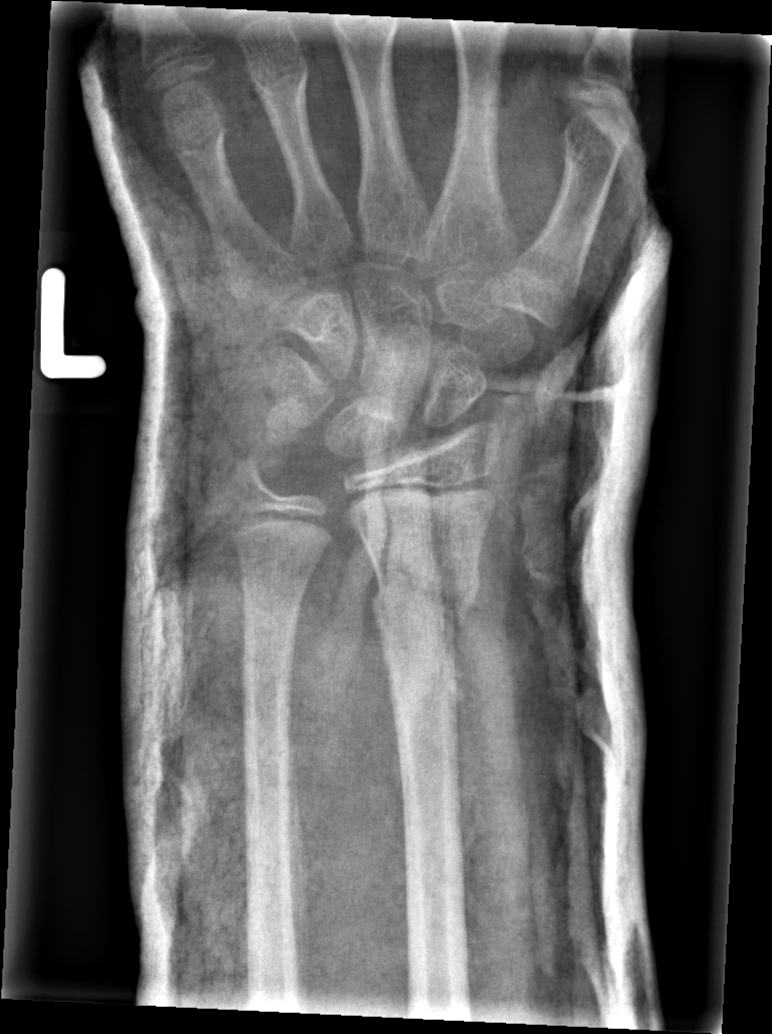

PA/AP projection | Lt plain radiograph of the wrist | subsequent exam | cast in situ | image width 111.2 mm
{
  "_coords": "coordinates are [x1, y1, x2, y2] in image pixels",
  "fracture": "(365, 558, 482, 646)"
}